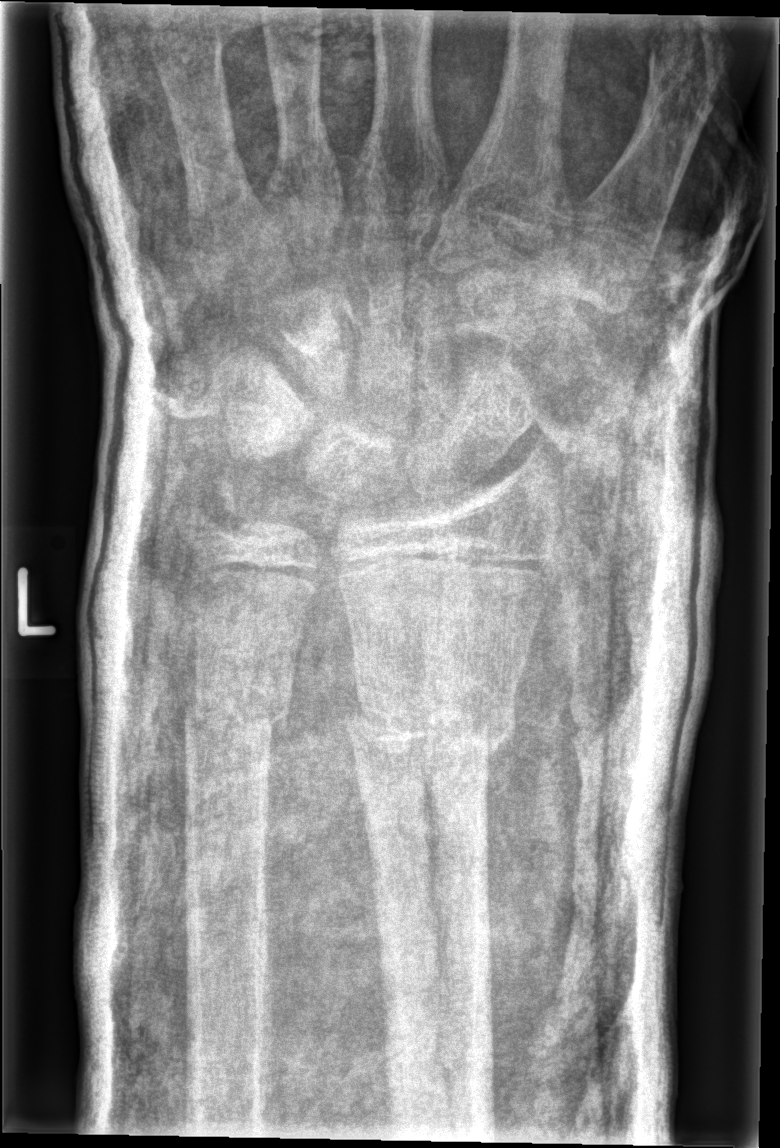

Lt pediatric wrist radiograph, PA view, 12.9y M, in cast, 780 by 1148 pixels
(pixel coordinates, top-left origin, xyxy)
Q: Any fracture seen?
A: Fx — (left=339, top=683, right=520, bottom=771) (left=180, top=670, right=295, bottom=762) (left=181, top=467, right=266, bottom=563)